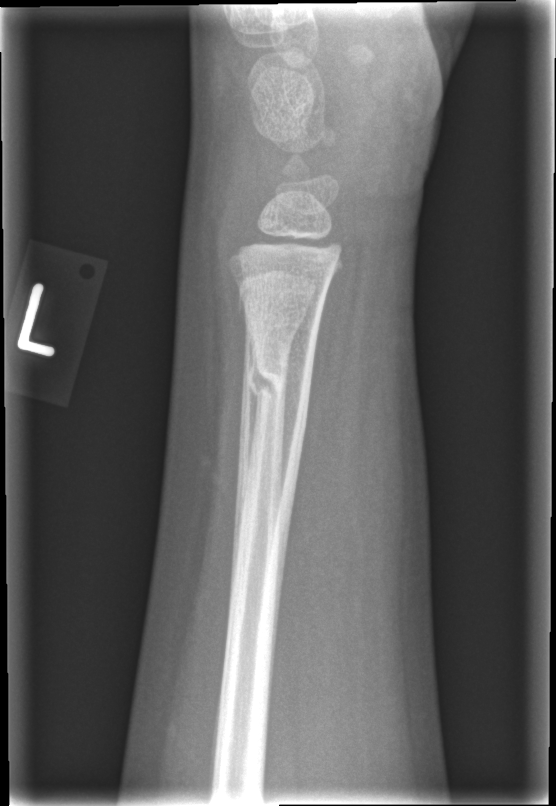 Left wrist radiograph, lateral, boy, 7.4 yo
Coordinates are [x1, y1, x2, y2] in image pixels.
Fracture classified AO/OTA 23-M/2.1.
Fracture — 241 337 319 407.